Lt wrist radiograph | AP projection | follow-up.

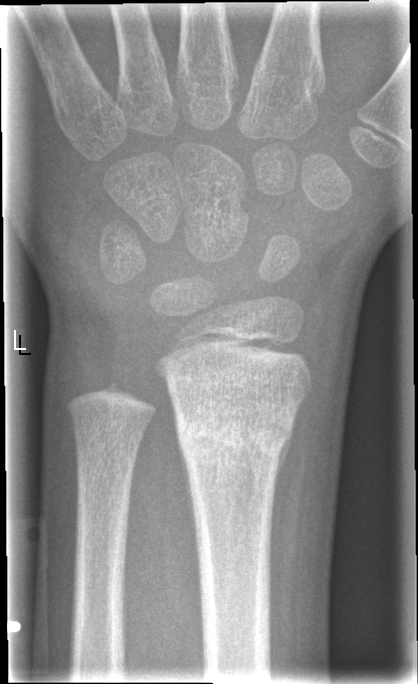
• Fracture — bbox(172, 403, 299, 469).
• Fracture classified AO/OTA 23r-M/2.1.
• Periosteal new bone — bbox(272, 405, 298, 514).